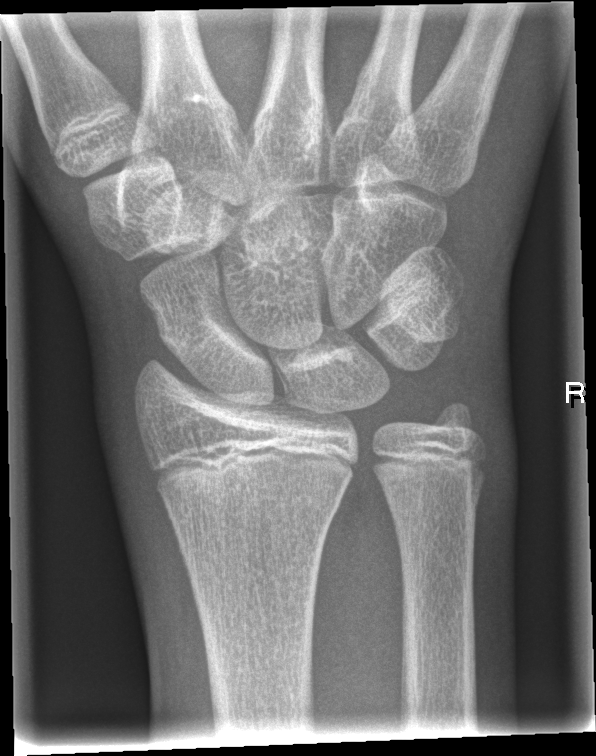

Rt wrist X-ray; PA/AP view:
bone fracture: present but not clearly seen in this view
AO code: 23r-M/2.1